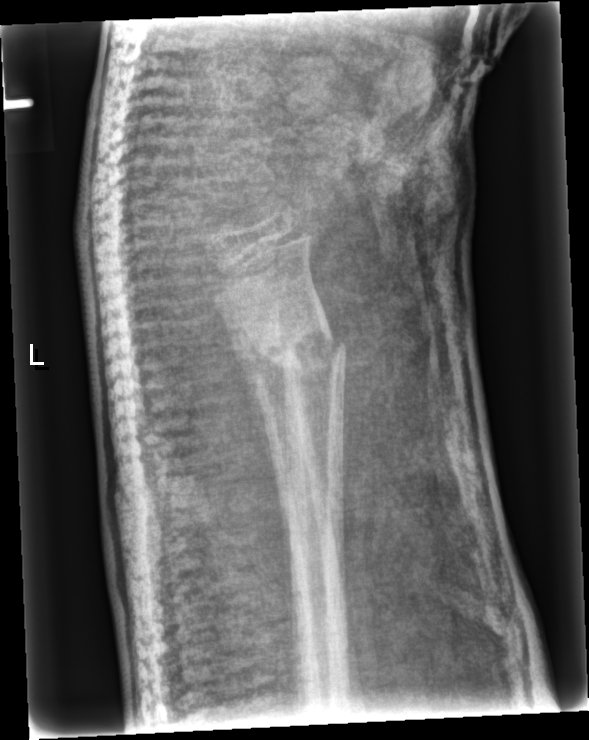

Lateral view · left plain radiograph of the wrist · male, 9.4 yo · subsequent exam
AO code 23-M/3.1.
One Fx at bbox(241, 309, 350, 391).